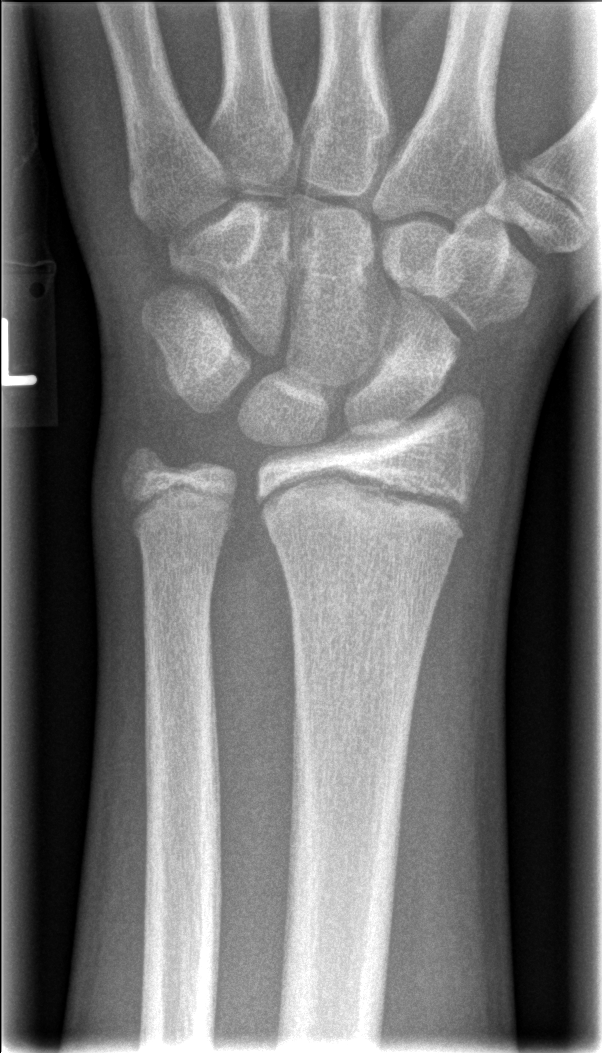

Left wrist XR · posteroanterior · pediatric patient (male, age 13.6) · follow-up study
Decreased bone density (osteopenia).
AO/OTA classification: 23r-E/2.1; 23u-E/7.
Bone fracture: [256, 475, 474, 551] [114, 435, 177, 498].